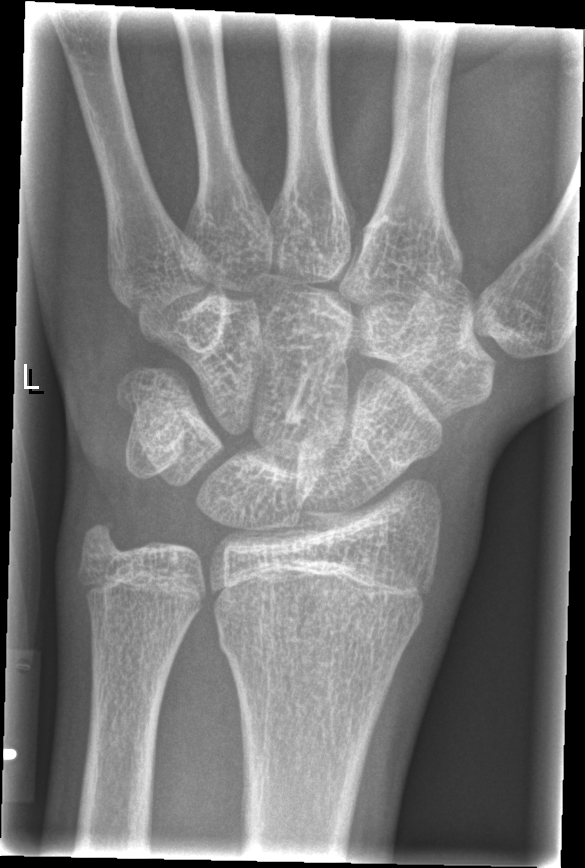
AP · left plain radiograph of the wrist · age 17.3 y, boy · 84.2 mm image width —
Fracture = present but not clearly seen in this view